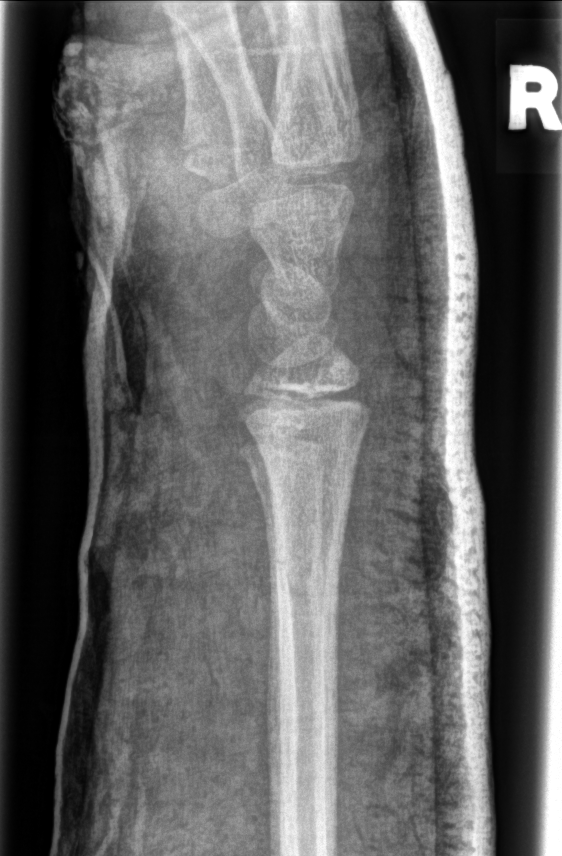 Lat projection, right wrist plain film, pediatric patient (male, age 10.1), follow-up, cast in situ:
{
  "ao": "23r-M/3.1",
  "fracture": "1 @ (269, 538, 340, 623)"
}